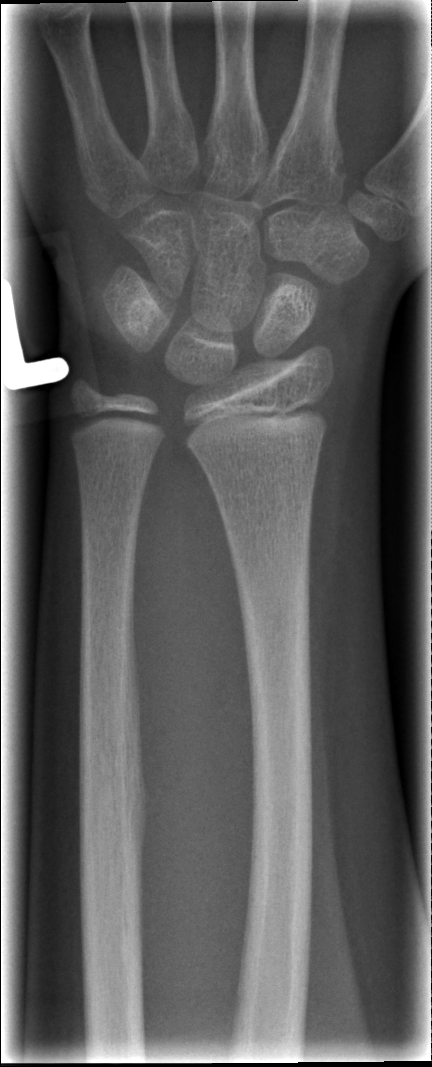
PA/AP | L pediatric wrist radiograph | age 8.9 y, girl | initial study.
No fracture annotation.